Left wrist pediatric wrist radiograph; lateral; 13.1y M; cast in situ; image size 480x1064.
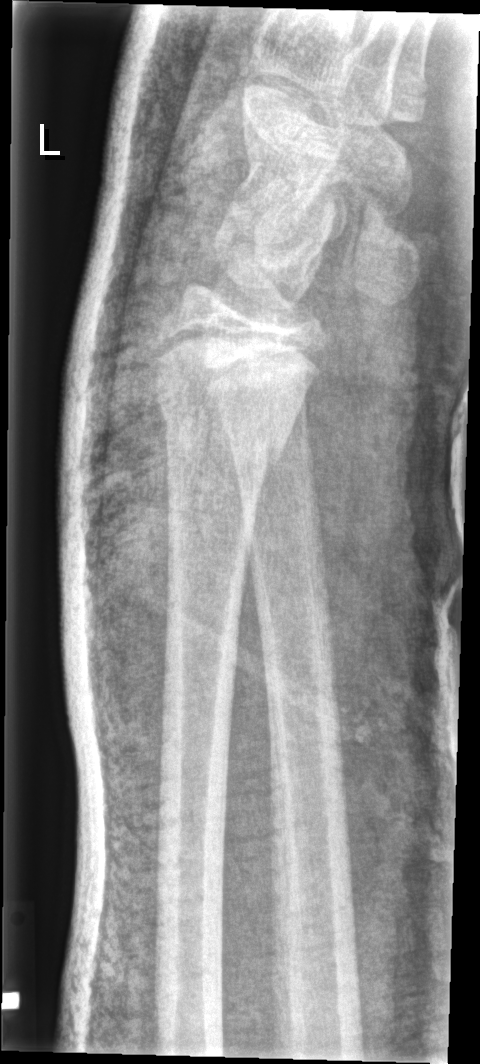 * Boxes as x1,y1,x2,y2 (top-left / bottom-right, pixel units).
* Bone fracture — [161, 402, 291, 486].